Lateral, L wrist XR, subsequent exam, cast present.

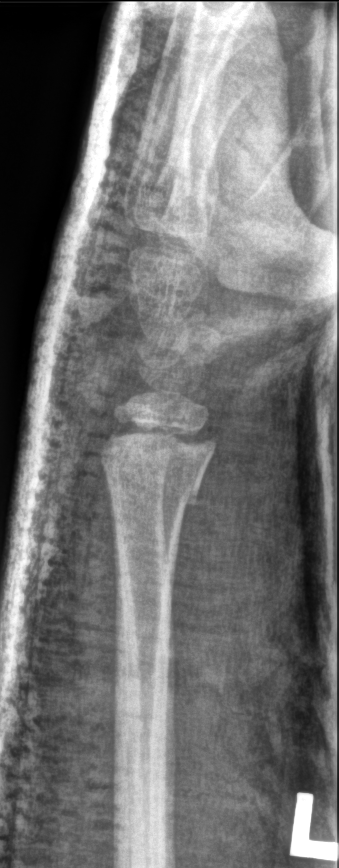

Coordinates are [x1, y1, x2, y2] in image pixels. Bone fracture identified at 103,446,214,527. AO code 23r-M/2.1.